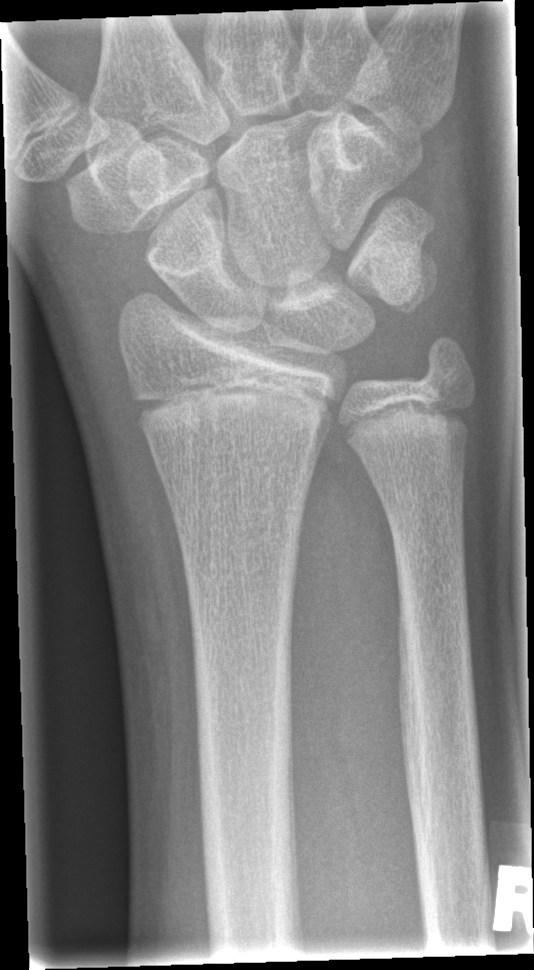 PA/AP projection · right wrist radiograph:
Fx: present but not clearly seen in this view